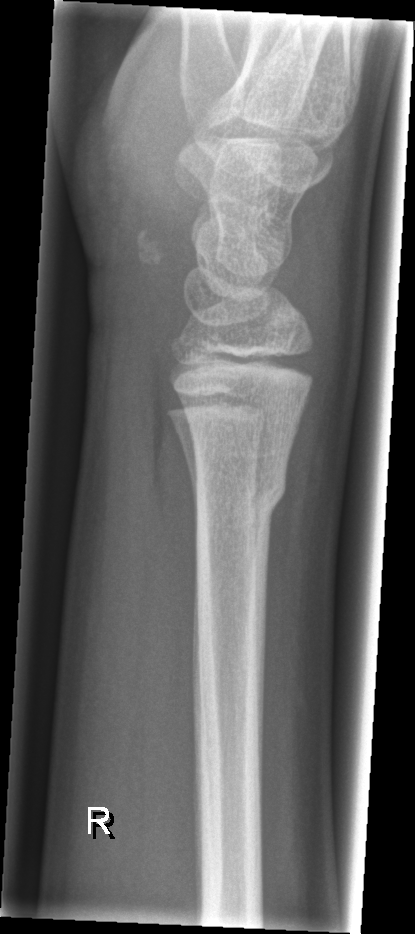
Lateral projection · right wrist radiograph · boy, 12 yo
Fracture — 187 452 293 528. AO/OTA classification: 23r-M/2.1.